Lat; right wrist X-ray; 17.5-year-old male —

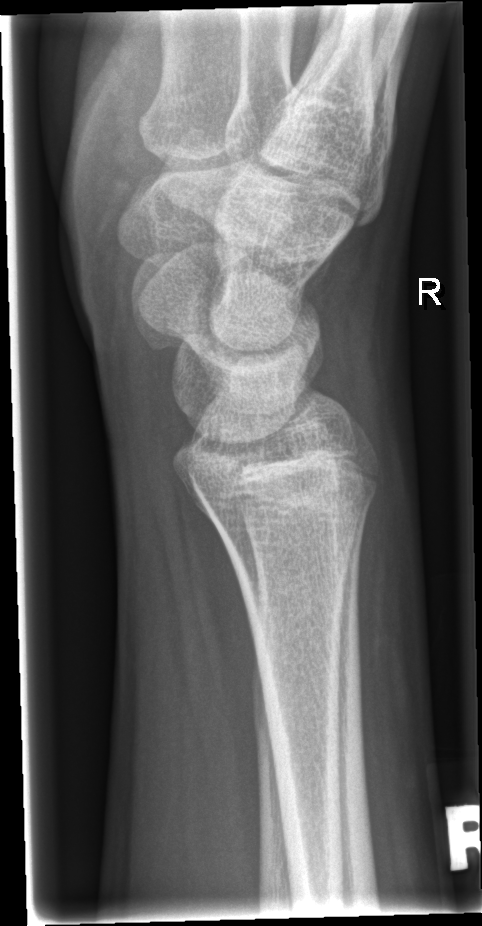 • No Fx annotated.